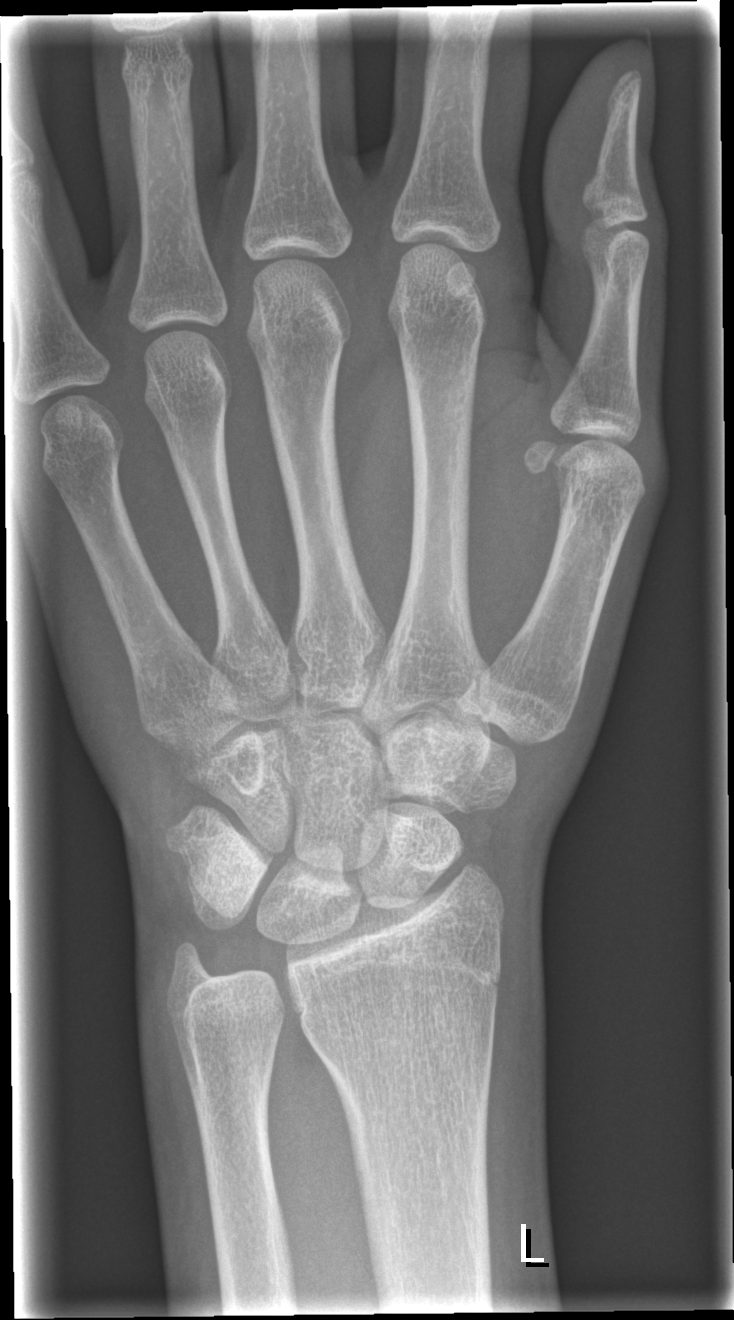 PA view; Lt pediatric wrist radiograph; age 15.8 y, female; image 105.7 mm wide
Findings: Fx: none.